Lateral projection · R wrist X-ray · pediatric patient (girl, age 8.1) · Siemens —
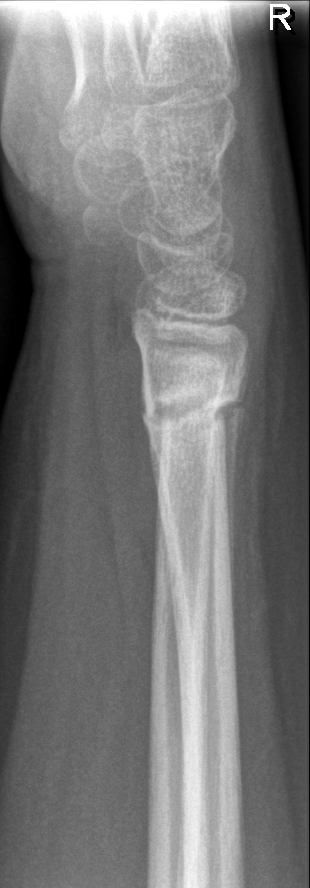

Osteopenia.
One fracture at (135, 359, 244, 451).
AO/OTA classification: 23r-M/3.1; 23u-M/2.1.
Periosteal new bone: (215, 360, 248, 621).